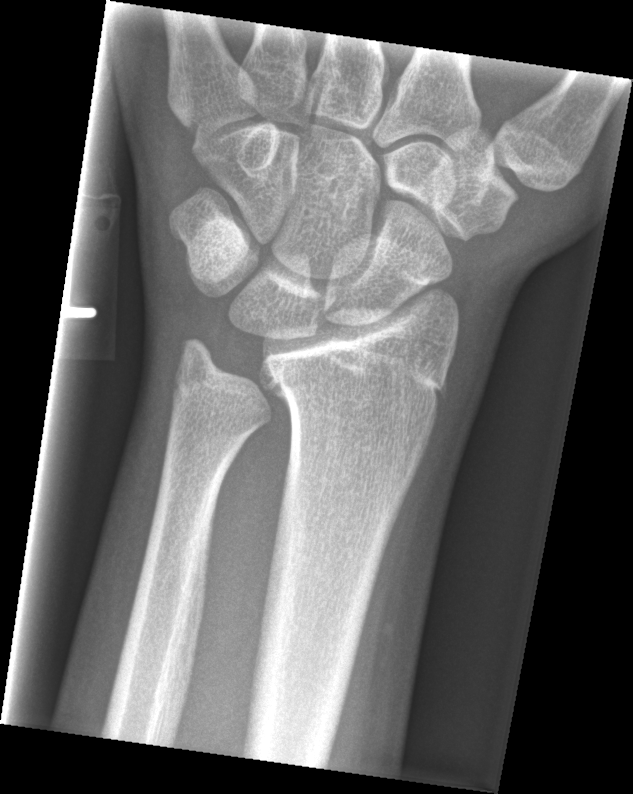
L plain radiograph of the wrist · AP · pediatric patient (female, age 14.5):
No fracture bounding box. Bone variant identified at (left=160, top=296, right=303, bottom=460).